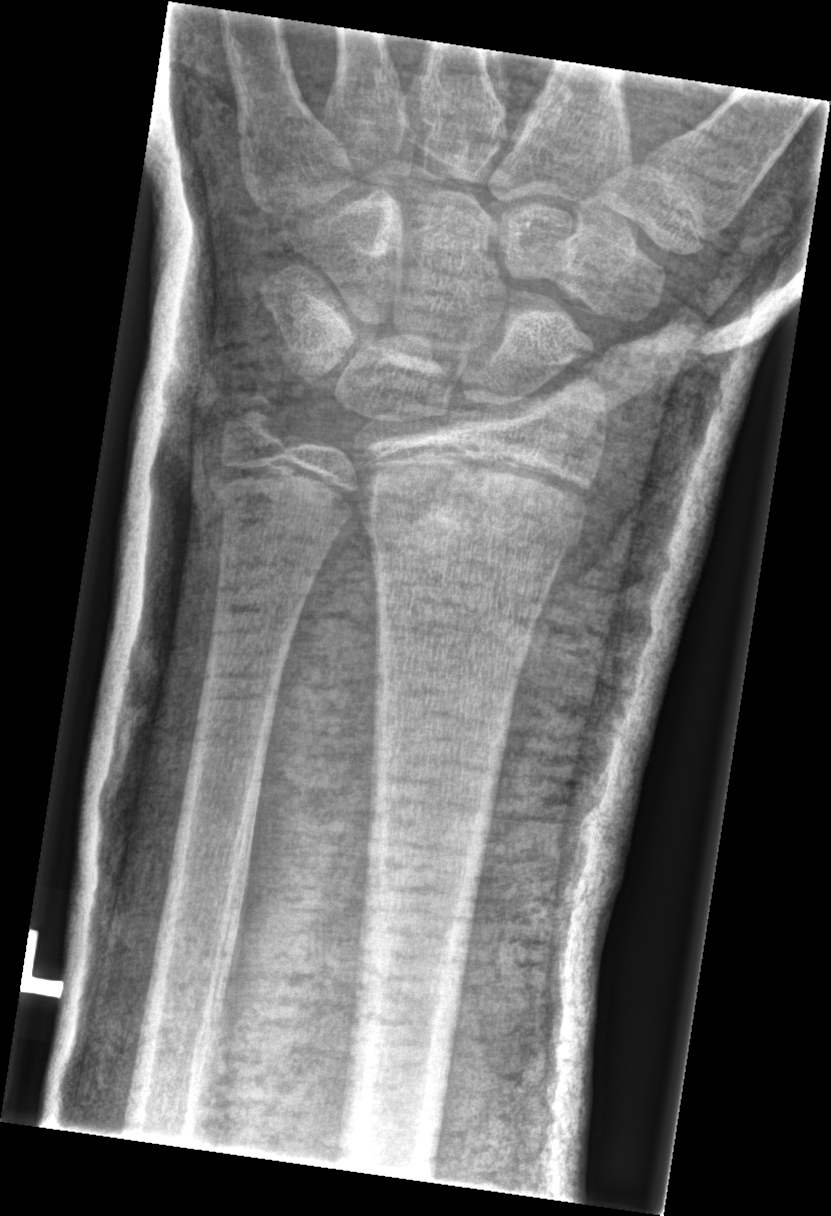

Left wrist pediatric wrist radiograph · PA/AP view · 13.6y M · cast in situ —
FINDINGS: Fracture: bbox(367, 465, 591, 548), bbox(223, 381, 294, 456).